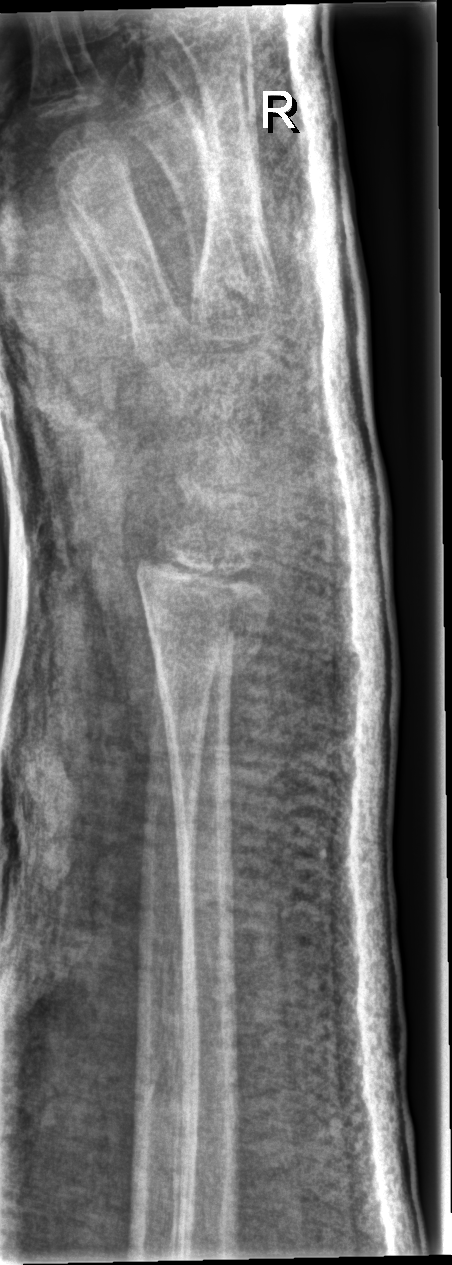 Lateral projection; right wrist plain film; follow-up study —
Fx identified at [x1=144, y1=589, x2=269, y2=685].